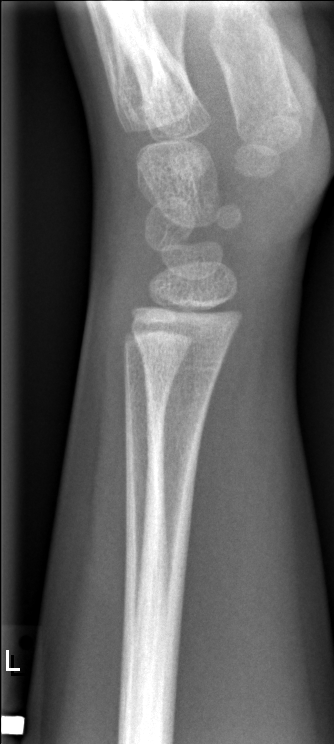 Lateral projection, left wrist radiograph, age 5 y, girl
(boxes as x1,y1,x2,y2 (top-left / bottom-right, pixel units))
Fracture: 1 @ 127 314 236 383